Lat view · L wrist plain film · detector: Siemens

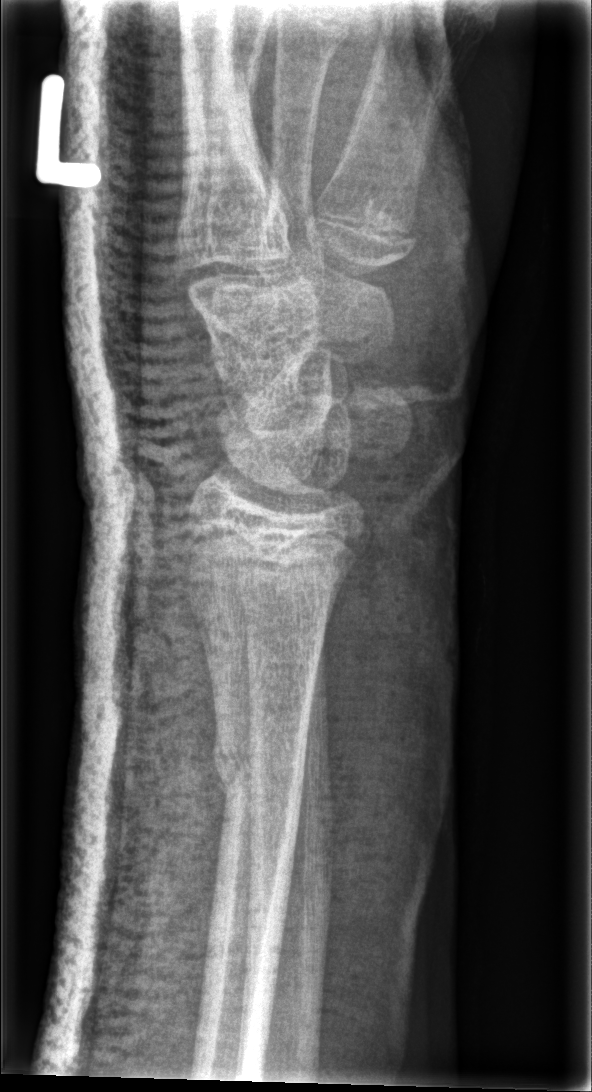

* Fx identified at [x1=208, y1=727, x2=309, y2=796].
* AO code 23-M/2.1.